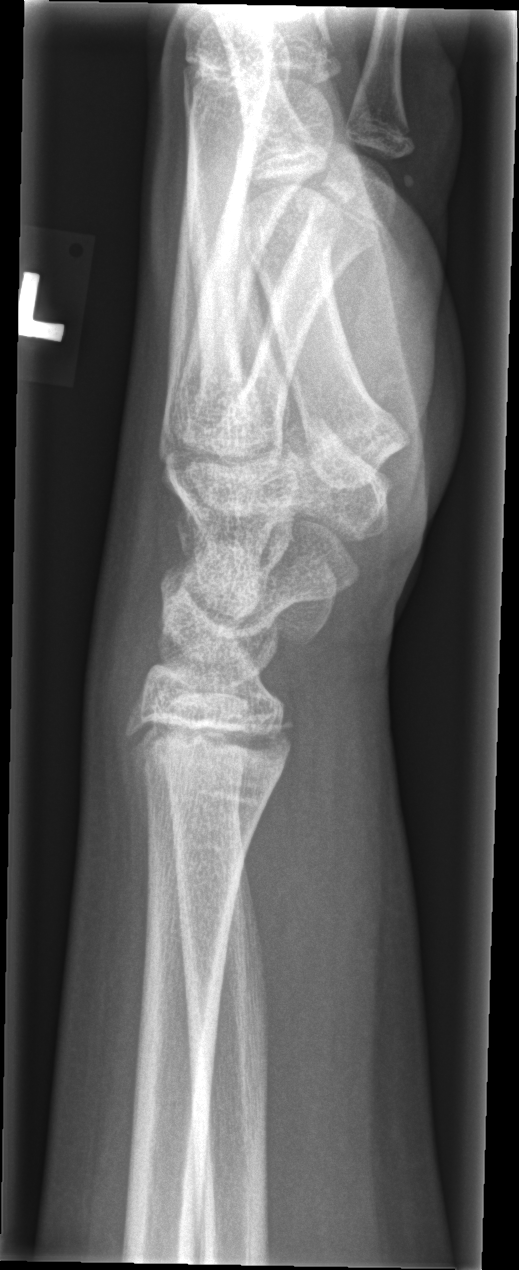 Left wrist radiograph, lateral view, acquired on Siemens.
{"_coords": "pixel coordinates, top-left origin, xyxy", "fracture": "1 @ bbox(122, 707, 297, 792)"}